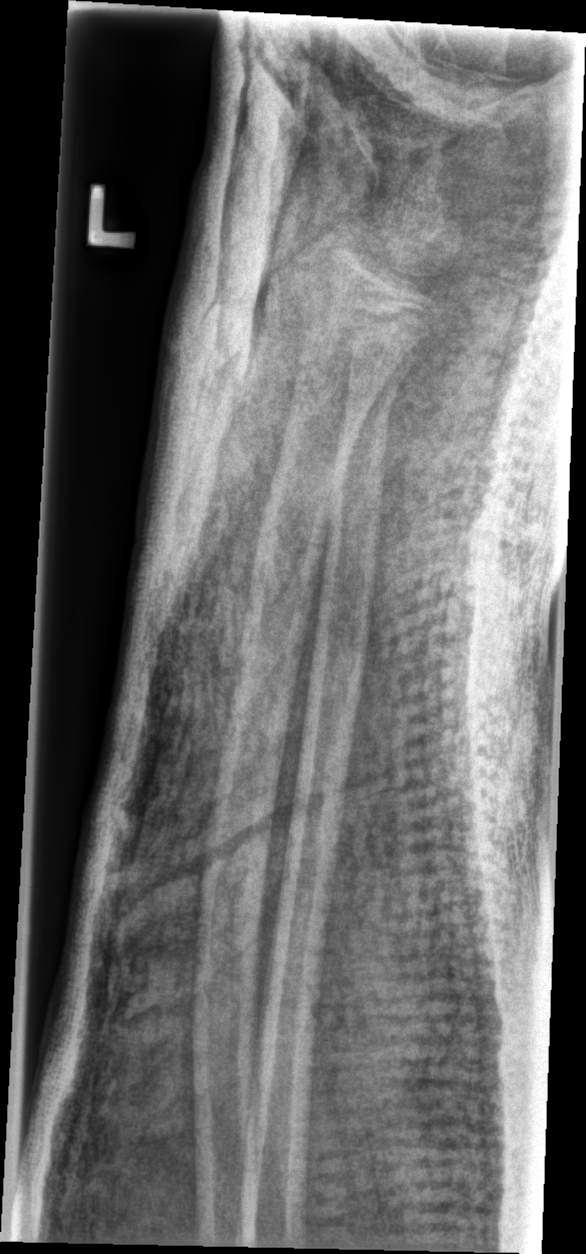
Left wrist X-ray | lateral | girl, 10 yo | follow-up | 586 by 1254 pixels
Fx: present but not clearly seen in this view
AO/OTA: 22r-D/2.1